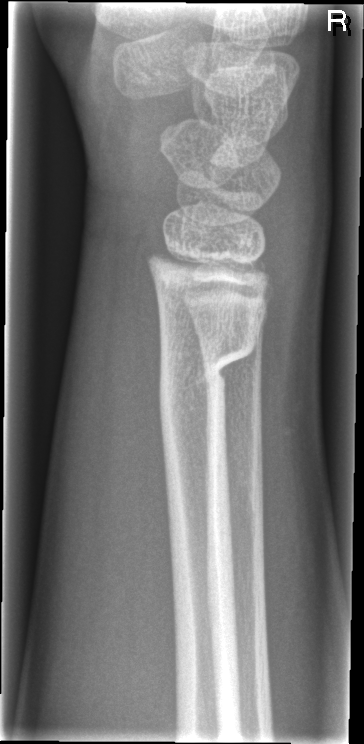
Lat view | right wrist XR | presentation radiograph
(pixel coordinates, top-left origin, xyxy)
Q: Is there a fracture?
A: Bone fracture identified at 155 328 259 420